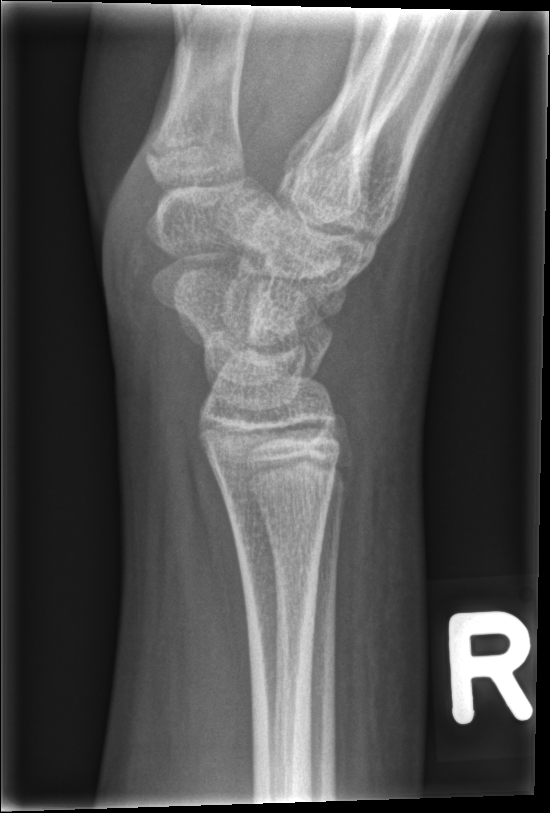 R wrist radiograph · lateral:
FINDINGS: No fracture bounding box.